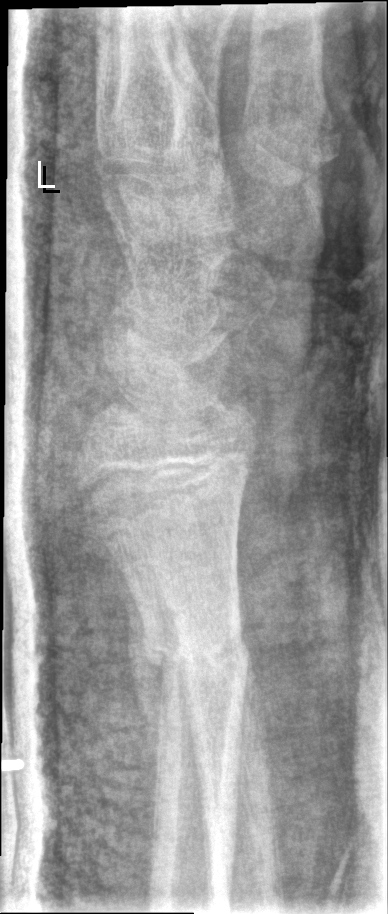

Left wrist pediatric wrist radiograph · lat · in cast —
Periosteal new bone: bbox(111, 549, 164, 813).
Bone fracture identified at bbox(136, 604, 254, 701).